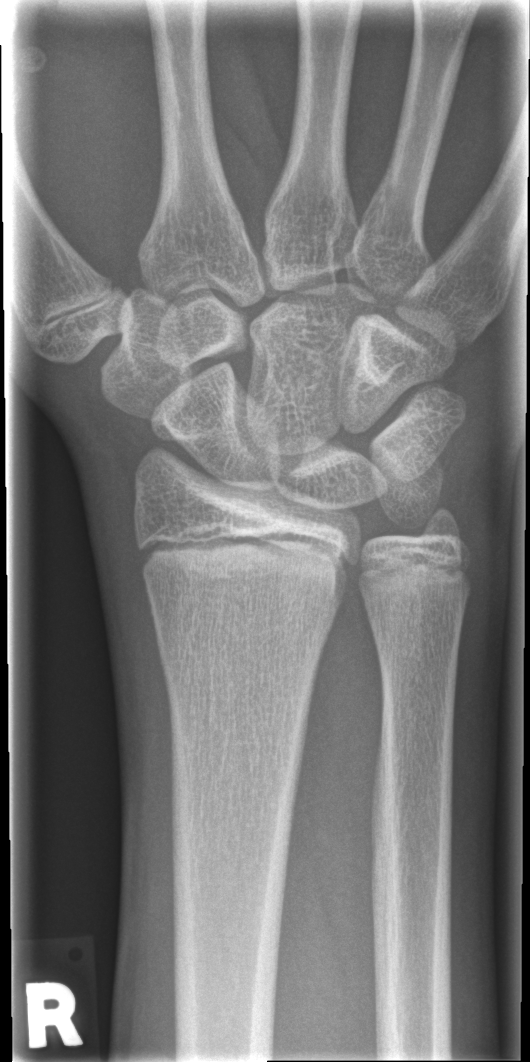 Rt plain radiograph of the wrist, PA/AP view, 15.1-year-old male, presentation radiograph.
FINDINGS — No fracture labeled.